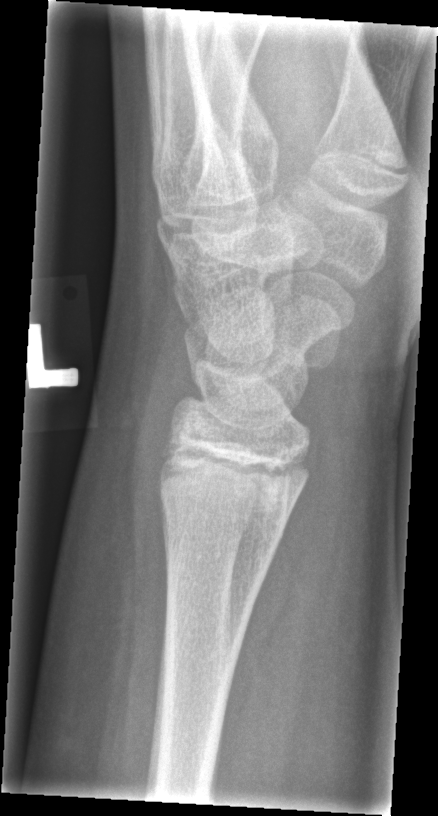 Lat projection, L wrist X-ray, 11y F:
{
  "fracture": "none labeled"
}